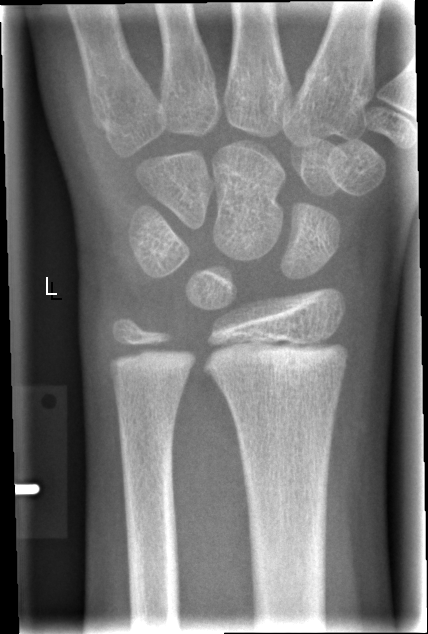

Frontal projection | L wrist plain film:
fracture: none labeled